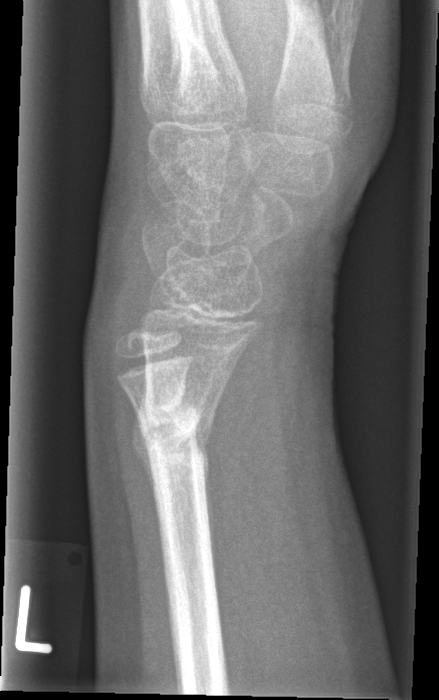 Left plain radiograph of the wrist; lateral projection; Siemens
- One fracture at 129,397,212,470.
- AO/OTA classification: 23-M/3.1.
- Periosteal thickening — 131,389,157,504.